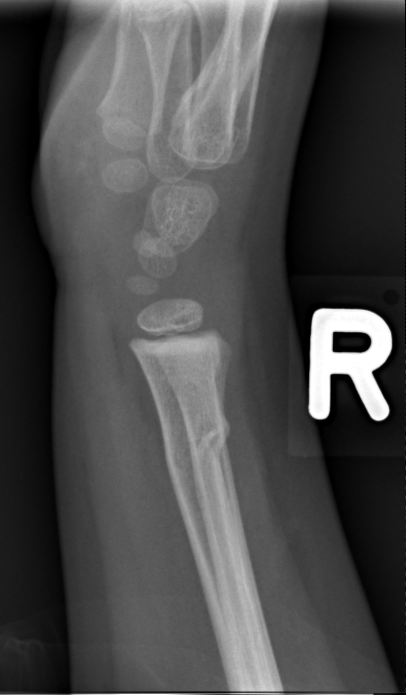
Lateral projection; R wrist X-ray; detector: Siemens; 406 by 695 pixels.
FINDINGS — (bounding boxes in image-pixel xyxy) Bone fracture: bbox(159, 409, 234, 481). AO code 23-M/2.1.